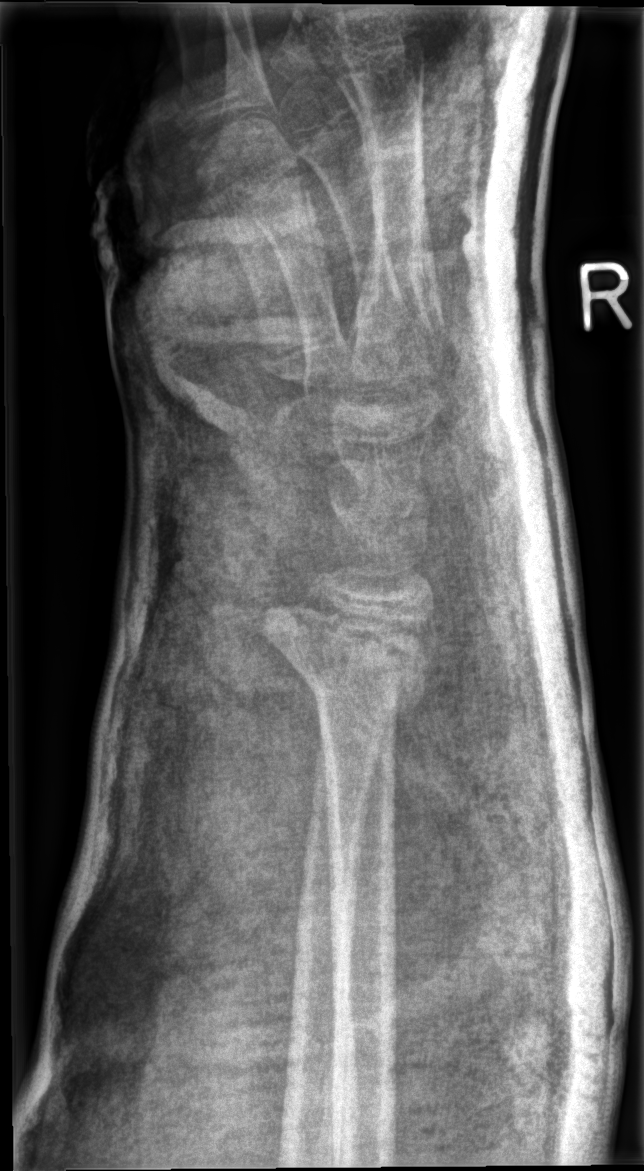 Lateral | R plain radiograph of the wrist | 10.6-year-old girl:
• One Fx at (252, 594, 435, 719).